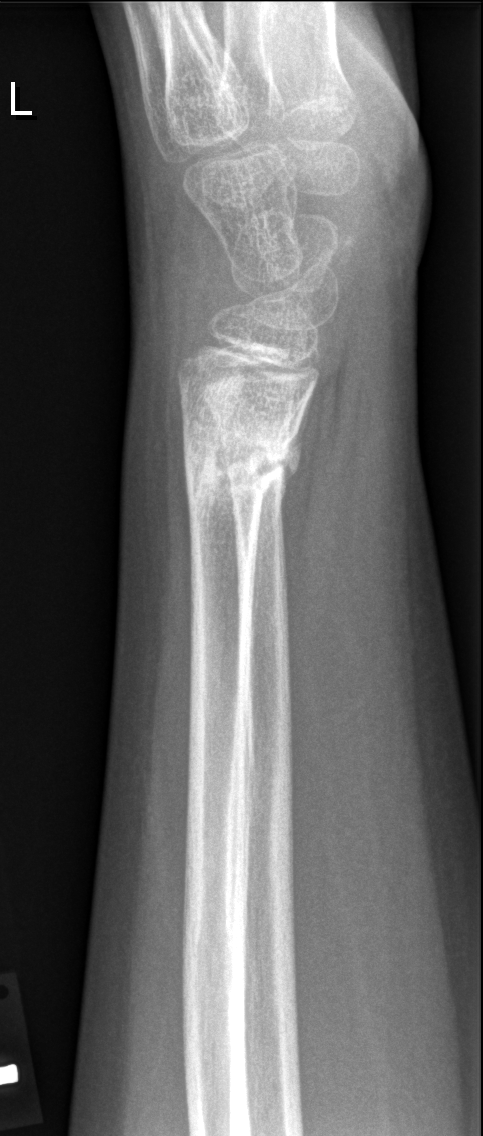 Lt wrist plain film, lateral view
FINDINGS — AO/OTA classification: 23-M/3.1. Fx: bbox(178, 412, 306, 516). Periosteal new bone — bbox(252, 386, 315, 664).